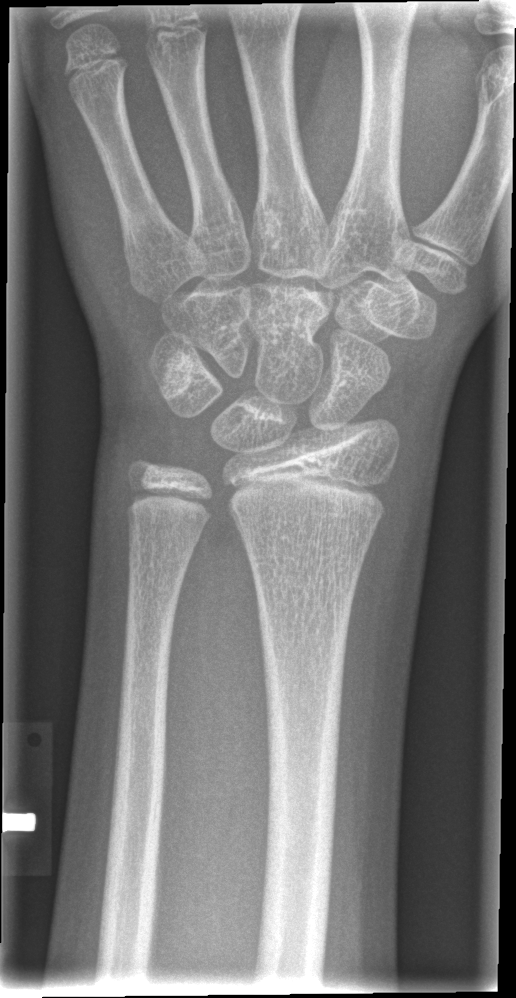

PA · L wrist X-ray · pediatric patient (girl, age 10.8) —
Bone fracture = none labeled